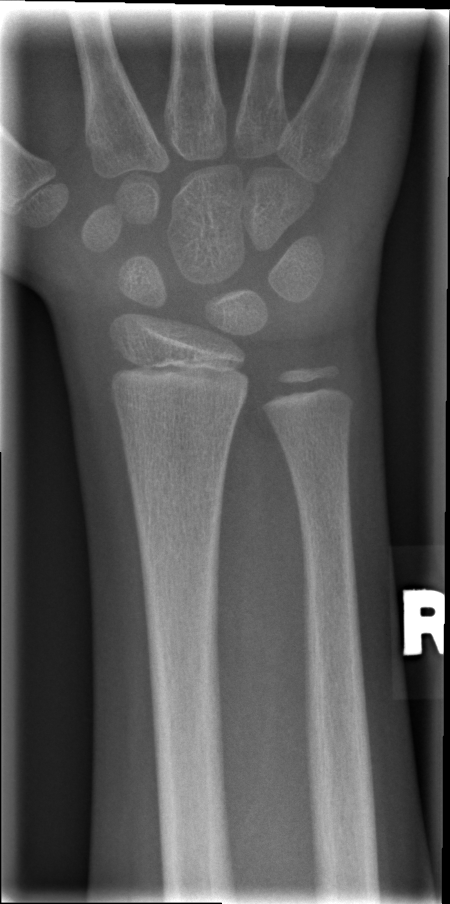

Right wrist radiograph; frontal; 6.8y F; initial study.
Findings: No Fx annotated.